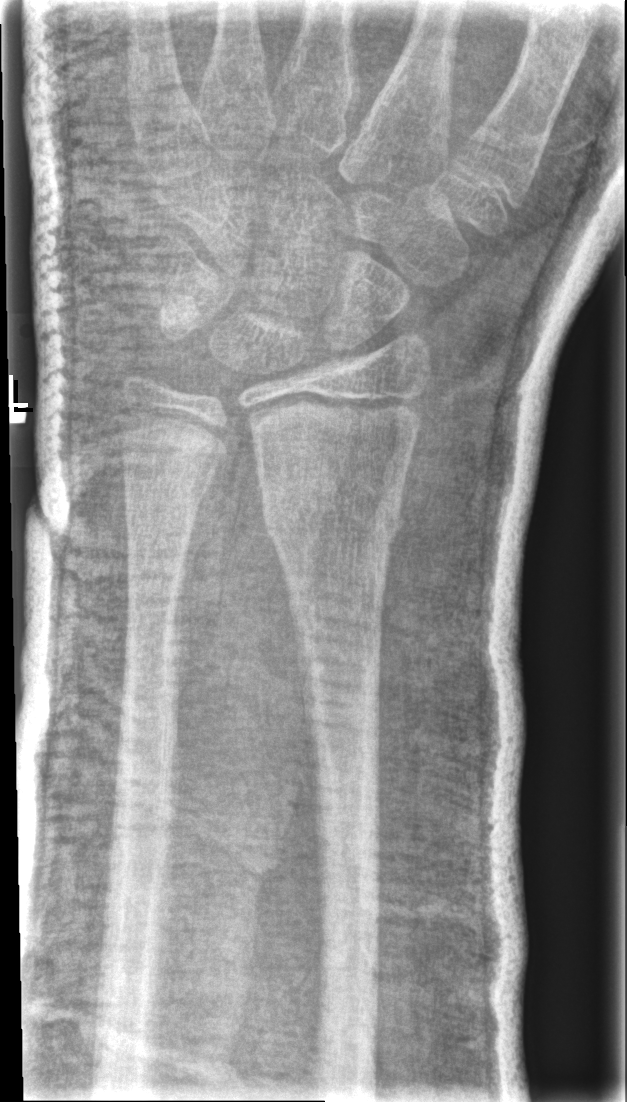
Left wrist XR | PA/AP | follow-up | in cast | detector: Siemens —
AO code: 23-M/2.1
fracture: 1 @ bbox(257, 478, 405, 553)